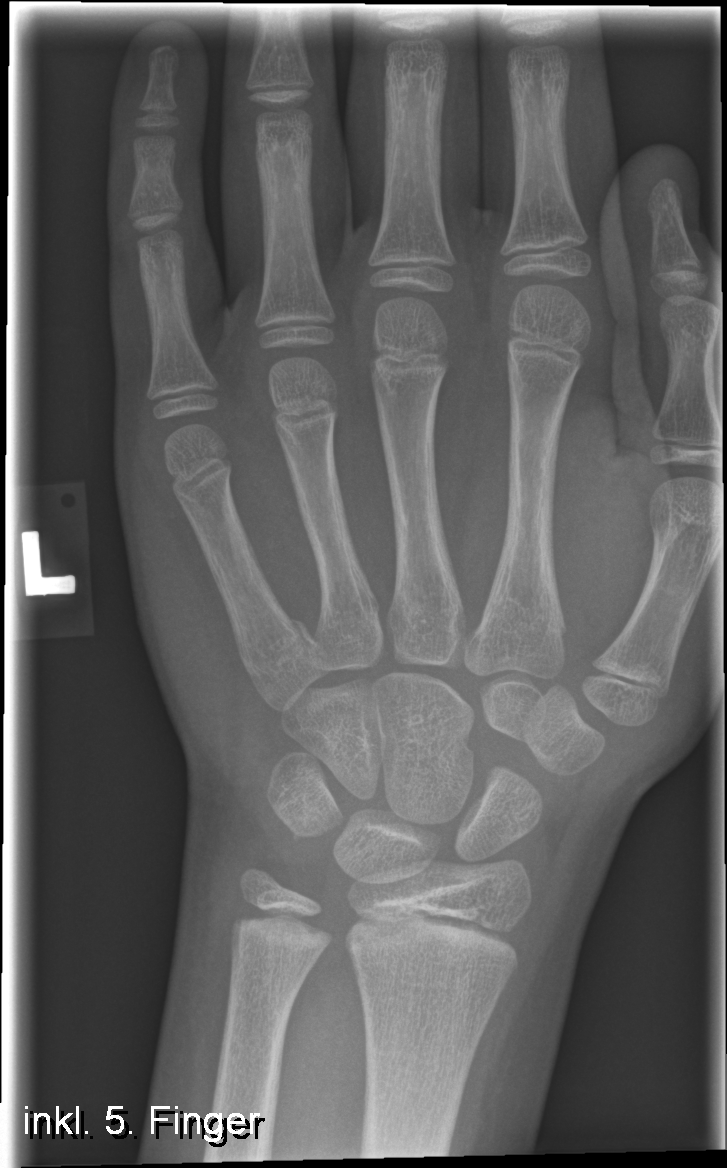 Left wrist plain film; PA/AP projection; 9.3-year-old boy; image size 727x1168.
(bounding boxes in image-pixel xyxy)
Bone fracture = (left=232, top=612, right=339, bottom=698)
AO code = 77.5.1A